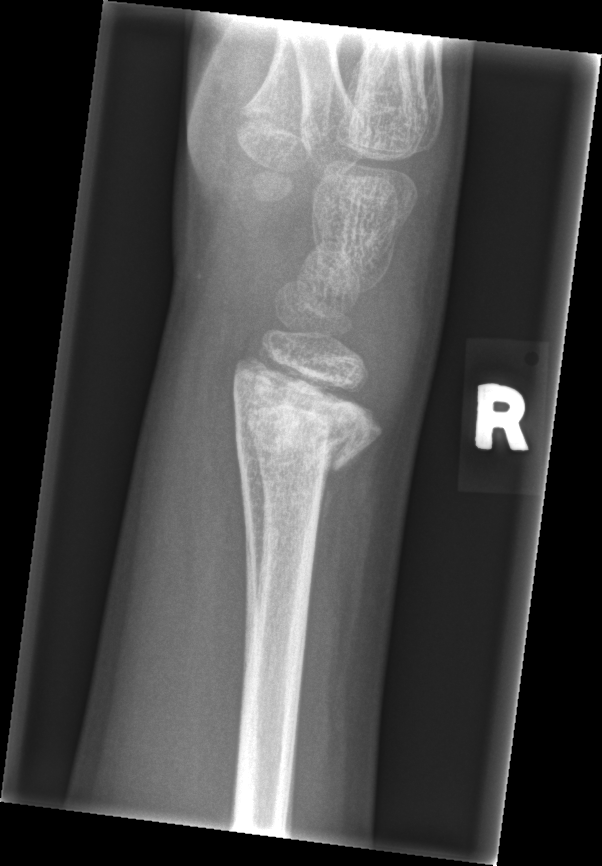 Lateral view, R pediatric wrist radiograph, pediatric patient (boy, age 9.9), image size 602x866:
Q: Is there periosteal reaction?
A: One periosteal new bone at [x1=306, y1=438, x2=373, y2=650]
Q: Any fracture seen?
A: One Fx at [x1=226, y1=356, x2=384, y2=492]
Q: Is there osteopenia?
A: Osteopenia